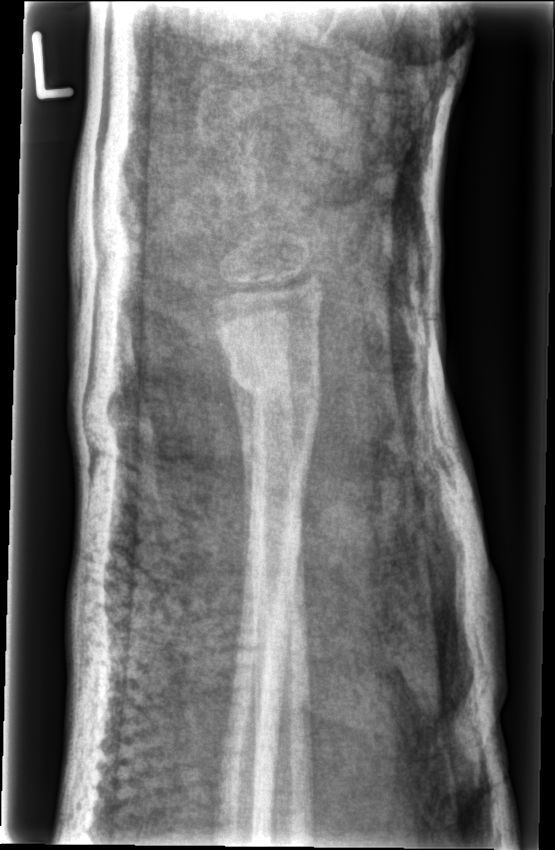 Left wrist pediatric wrist radiograph, lateral view —
FINDINGS — Bone fracture: [x1=219, y1=343, x2=323, y2=422].